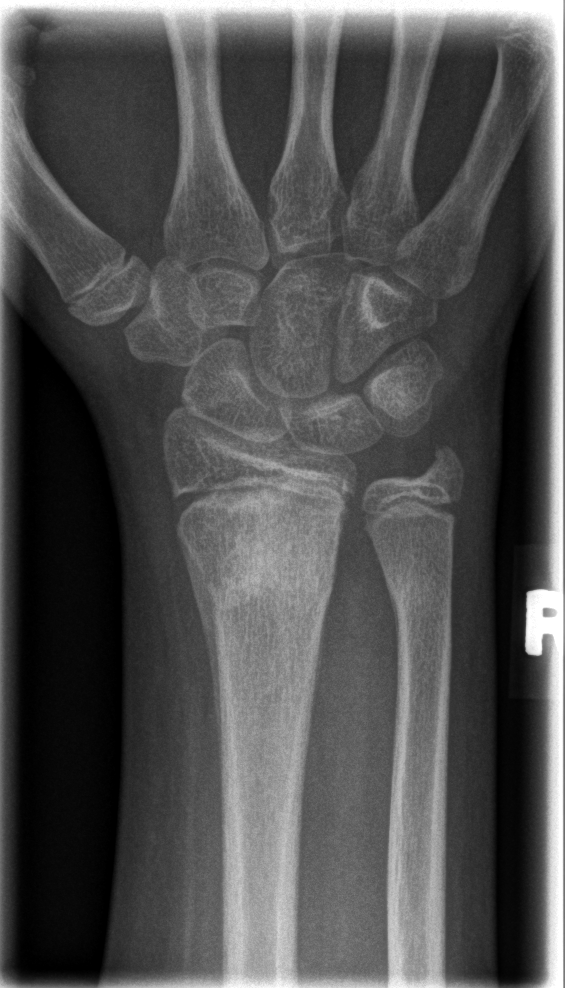
Rt wrist XR; PA view; girl, 10.8 yo; follow-up —
ao: 23r-M/3.1; 23u-M/2.1; 23u-E/7
periostealreaction: 1 @ (left=183, top=542, right=228, bottom=745)
fracture: 3 @ (left=188, top=526, right=343, bottom=627); (left=387, top=560, right=456, bottom=629); (left=409, top=438, right=466, bottom=490)
osteopenia: present